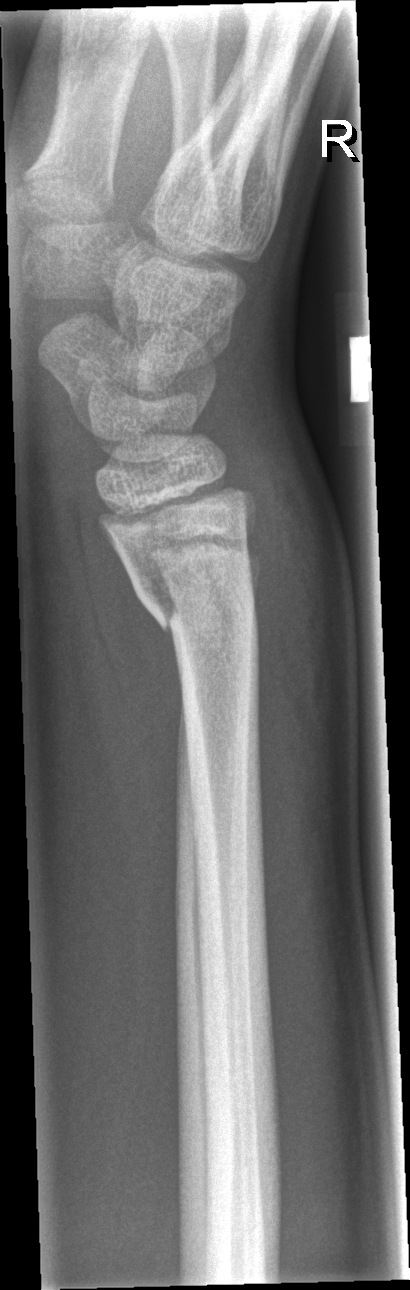 Right pediatric wrist radiograph; lat projection; presentation radiograph; 410x1290.
Findings: Soft-tissue swelling — [x1=224, y1=424, x2=357, y2=809]. Fracture: [x1=103, y1=519, x2=262, y2=651]. AO/OTA classification: 23r-M/3.1.